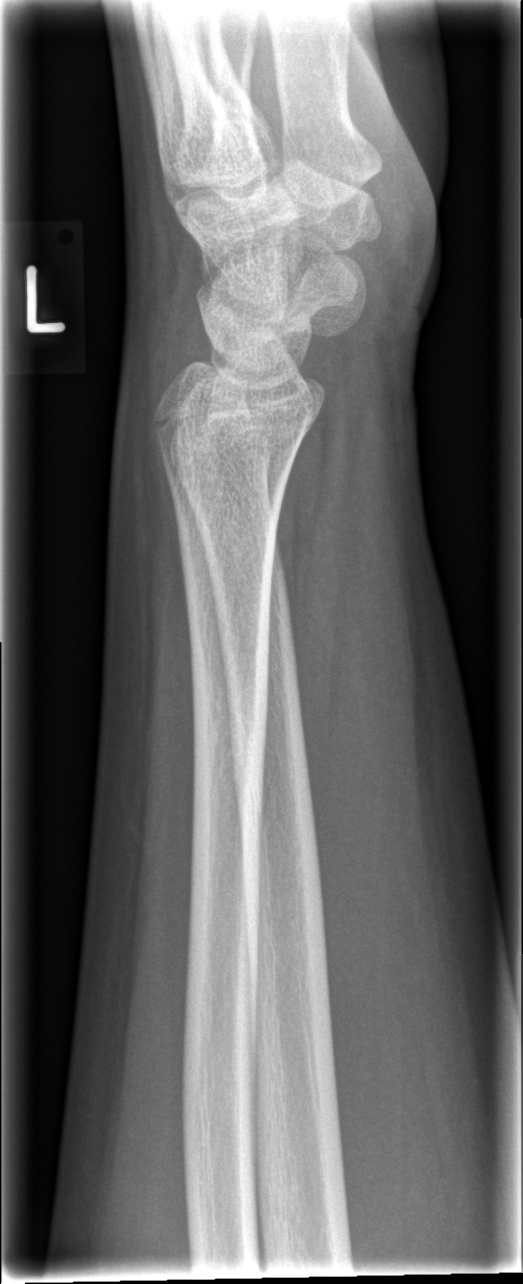 Lateral projection · left wrist plain film · pediatric patient (female, age 15.3) · presentation radiograph —
No fracture annotation.